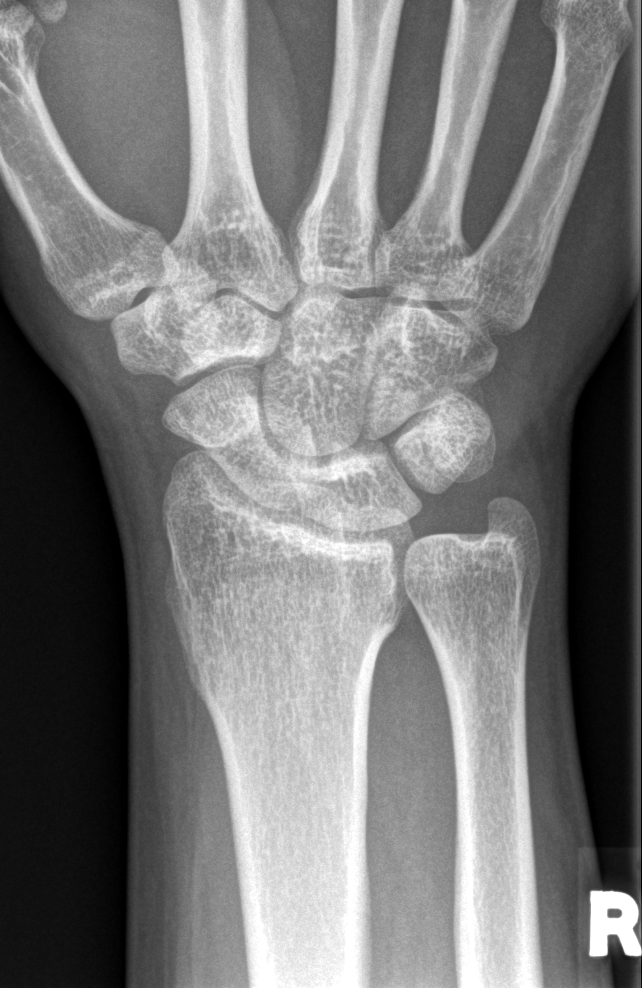
Posteroanterior; right wrist pediatric wrist radiograph; 16.7y; presentation radiograph; 642 by 988 pixels.
Fx: none.